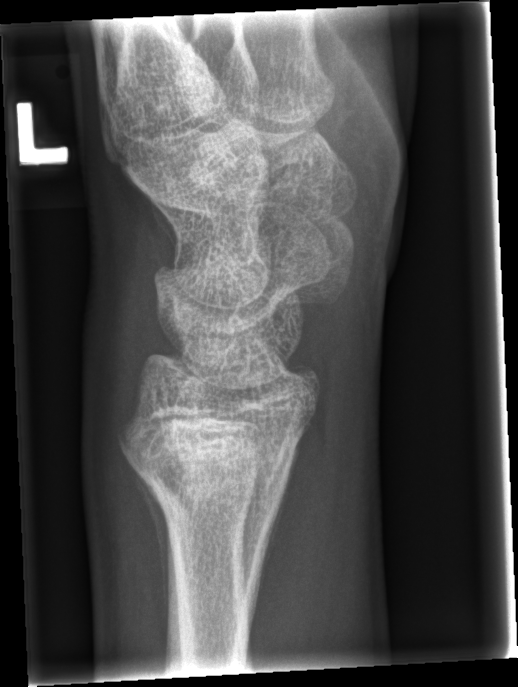

Left wrist plain film —
AO/OTA = 23r-M/3.1; 23u-E/7
Fx = 1 @ 122 383 310 542
Periosteal reaction = 129 461 172 649
Osteopenia = present